Lt wrist X-ray; PA/AP; 7-year-old girl; Siemens. 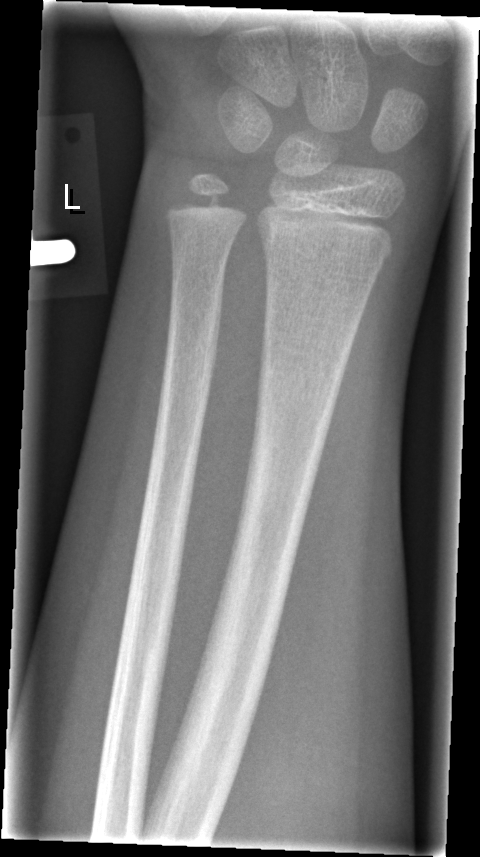

{
  "fracture": "none labeled"
}